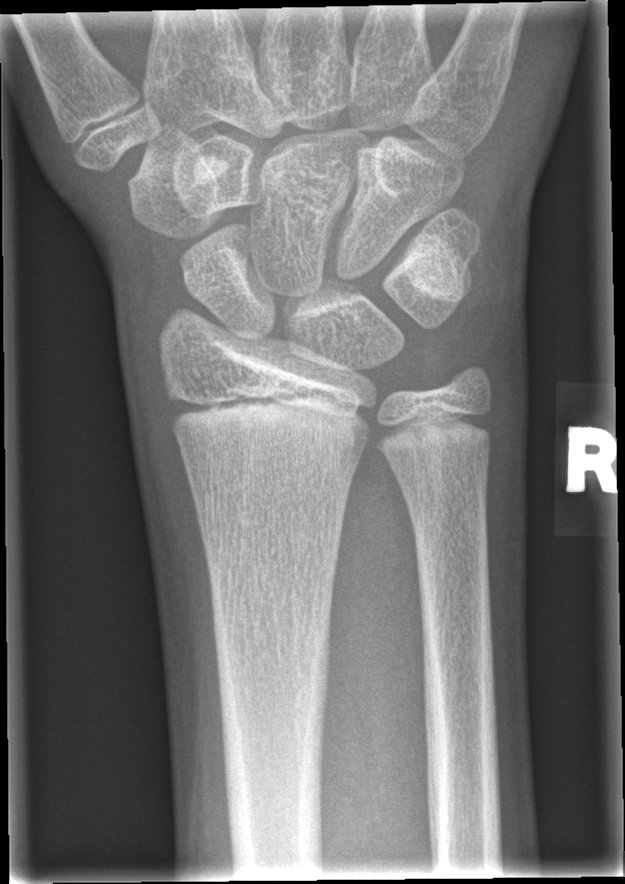 Right wrist XR; PA/AP view; male, 14.1 yo:
Bone fracture = none labeled